Right wrist plain film, lat projection, index exam 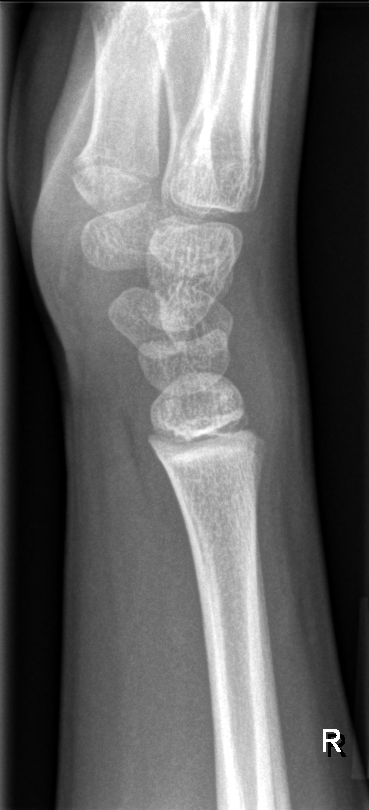
No fracture annotation.